Posteroanterior, left wrist radiograph.

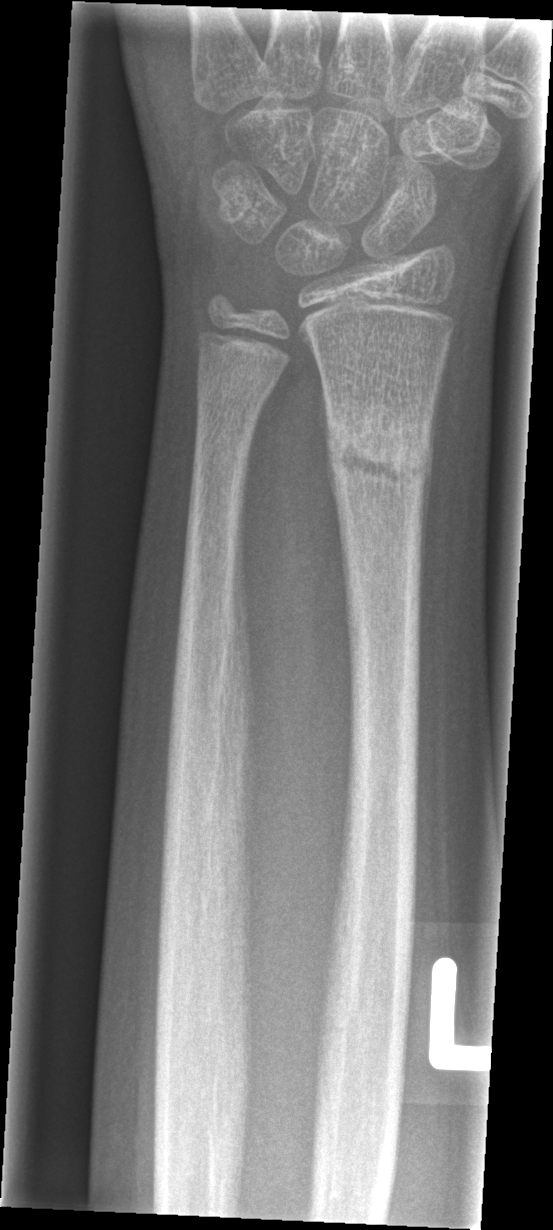
  ao: 23r-M/3.1; 23u-M/2.1
  fracture: [x1=324, y1=402, x2=433, y2=507] [x1=191, y1=350, x2=281, y2=413]
  periostealreaction: 1 @ [x1=419, y1=341, x2=451, y2=617]